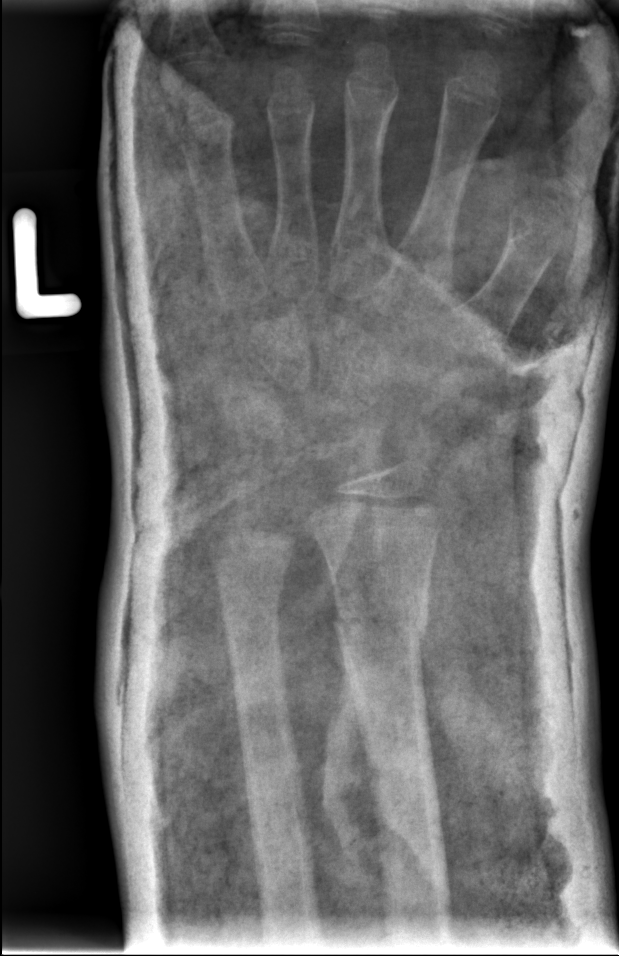

Frontal | L plain radiograph of the wrist | subsequent exam | image 89.1 mm wide | 619 x 956 px —
Q: Is there a fracture?
A: Fx — [331, 586, 432, 648]